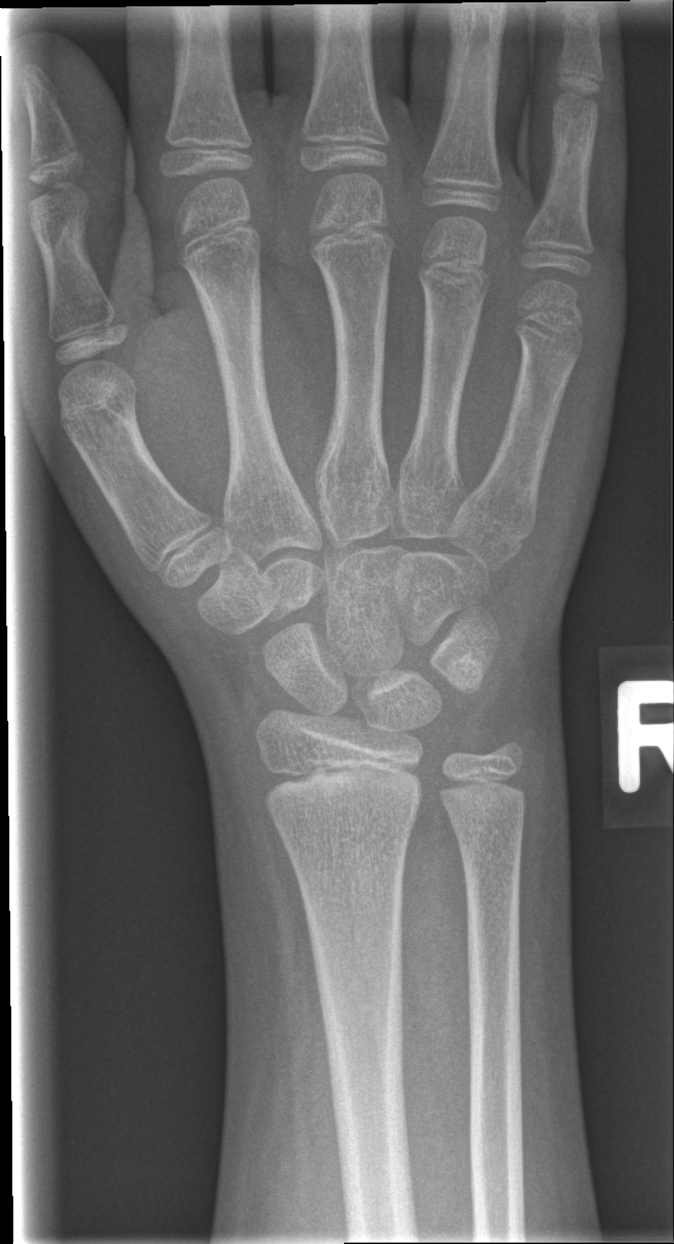

Rt wrist plain film · PA projection:
• No fracture bounding box.